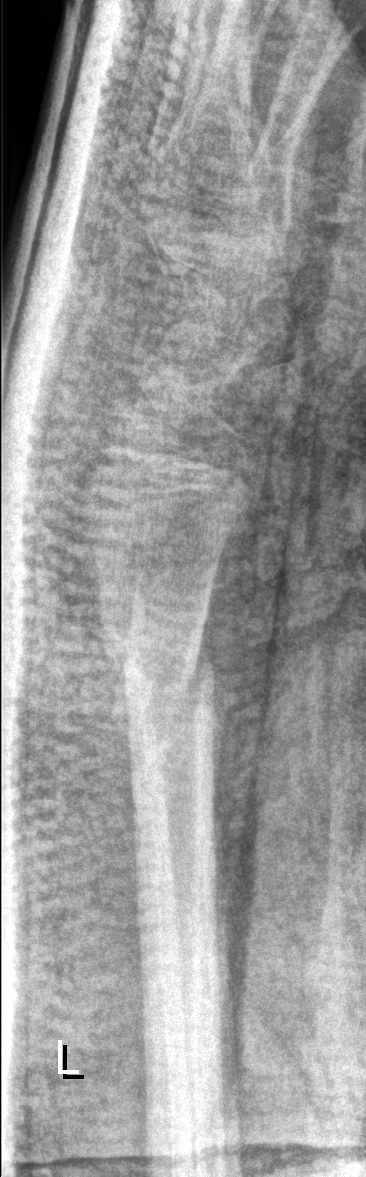 Lateral | Lt pediatric wrist radiograph | 14.1-year-old male | cast present
Fx — [x1=108, y1=612, x2=218, y2=718]. Fracture classified AO/OTA 23-M/3.1; 23u-E/7.